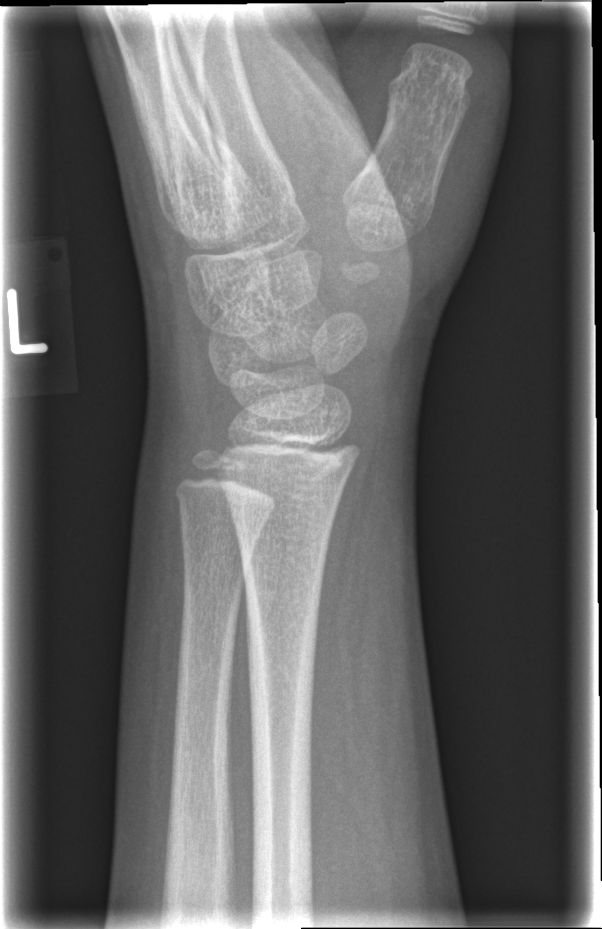
Left wrist radiograph · lateral · pediatric patient (male, age 10.9):
Fx = none labeled